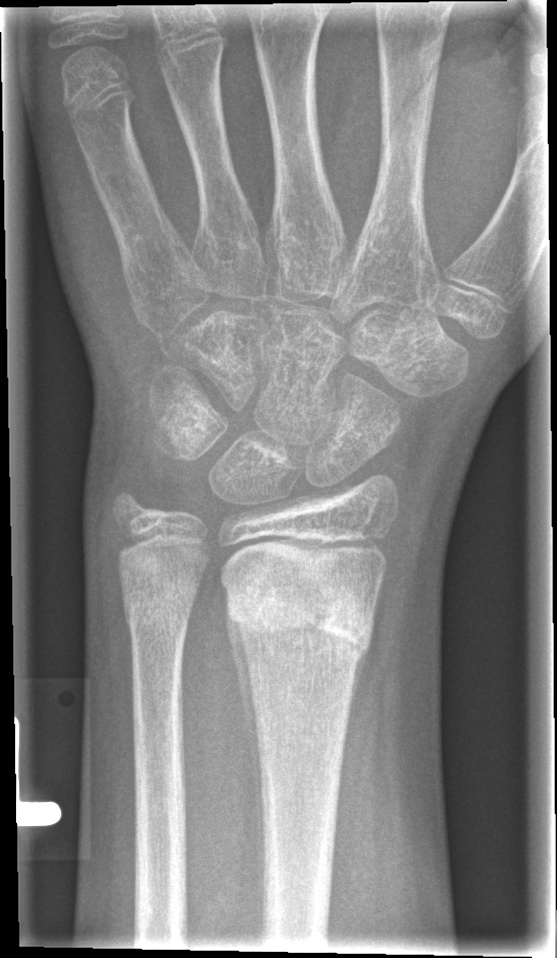

Posteroanterior | left pediatric wrist radiograph | 557 by 958 pixels —
Two bone fractures at <221,580>-<378,665>; <120,575>-<199,641>.
Periosteal thickening identified at <225,614>-<265,940>.